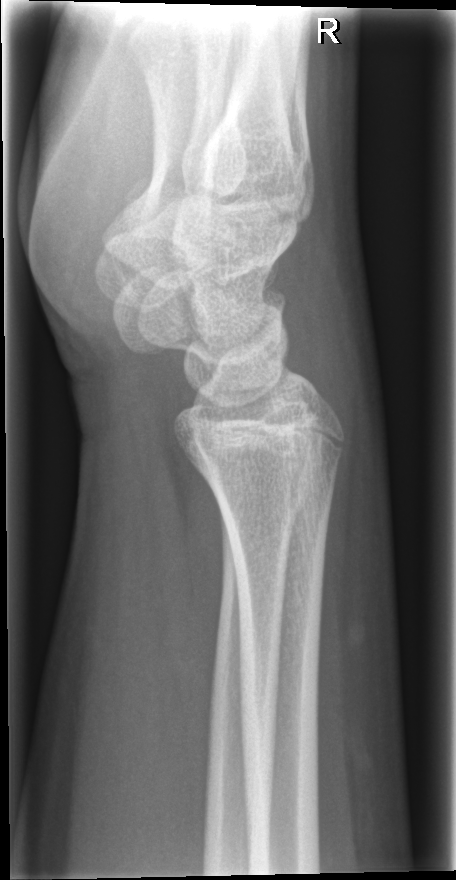
Lat view | Rt wrist X-ray —
Fracture: none labeled.